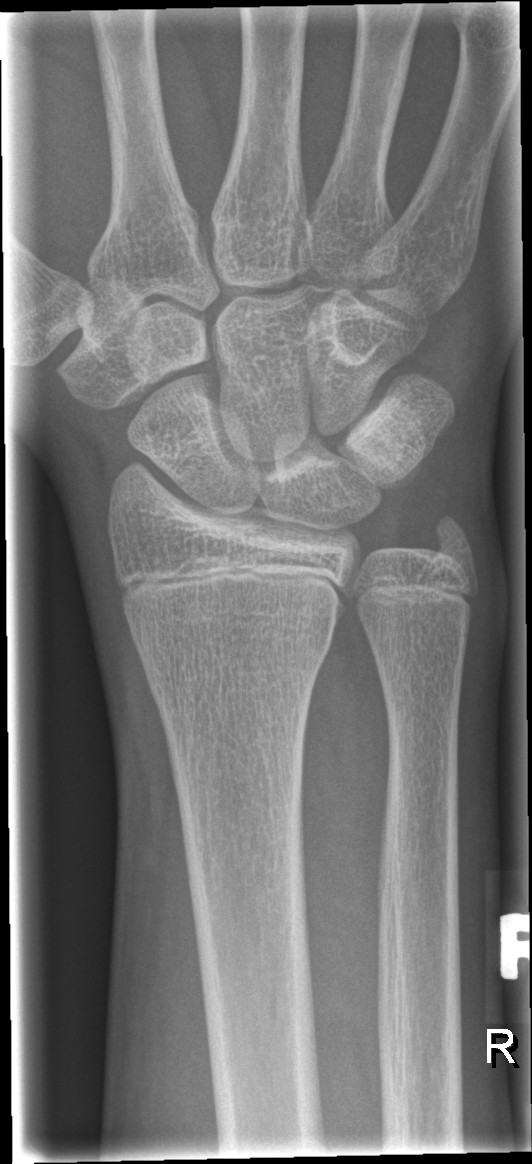

R pediatric wrist radiograph | frontal | 16.4y M | diagnosis uncertain | image width 76.6 mm.
Fracture = present but not clearly seen in this view
AO code = 23r-M/2.1